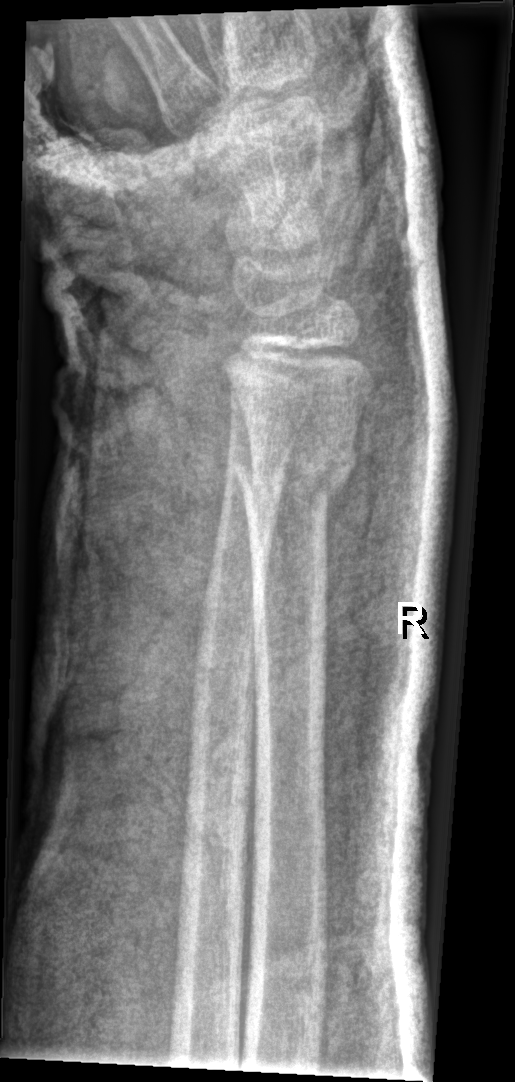 Lat; right wrist pediatric wrist radiograph:
fracture = 228 442 362 520